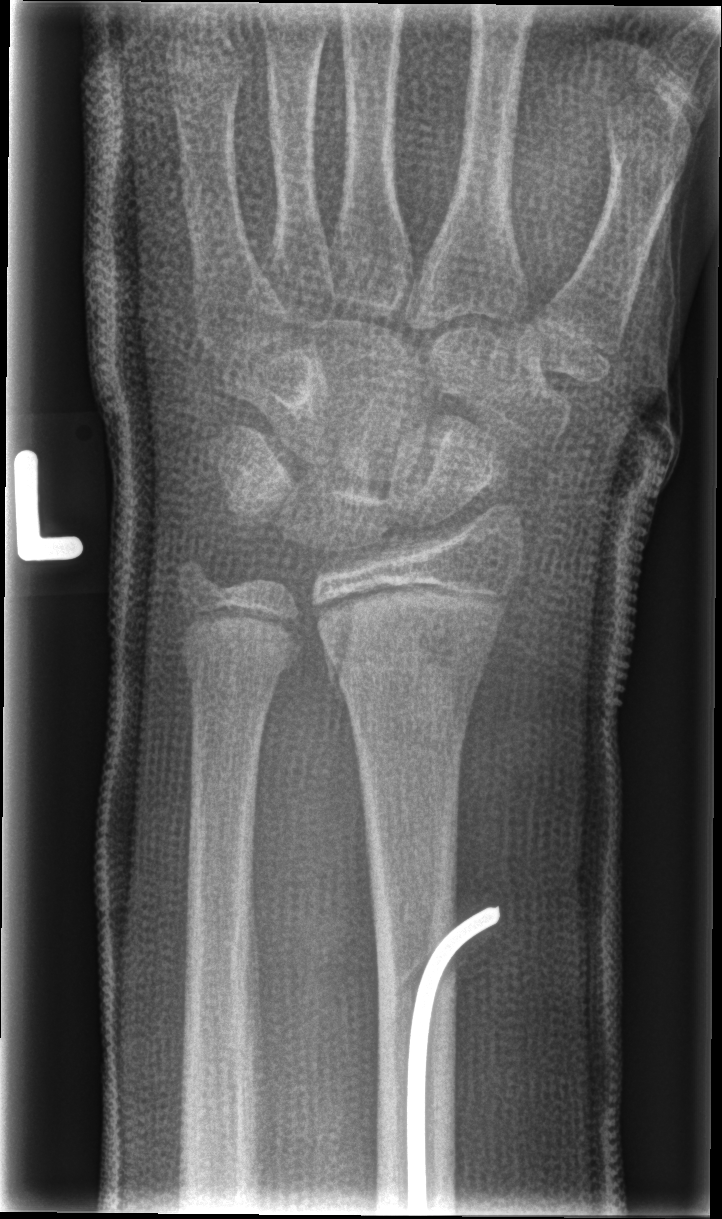
Left wrist pediatric wrist radiograph; AP; subsequent exam:
* AO code 23r-E/2.1; 23u-M/2.1.
* Bone fracture identified at bbox(316, 573, 513, 697); bbox(175, 606, 305, 688).
* One hardware at bbox(402, 902, 504, 1216).